Right wrist XR, lateral projection, 13y M, follow-up, imaged through cast
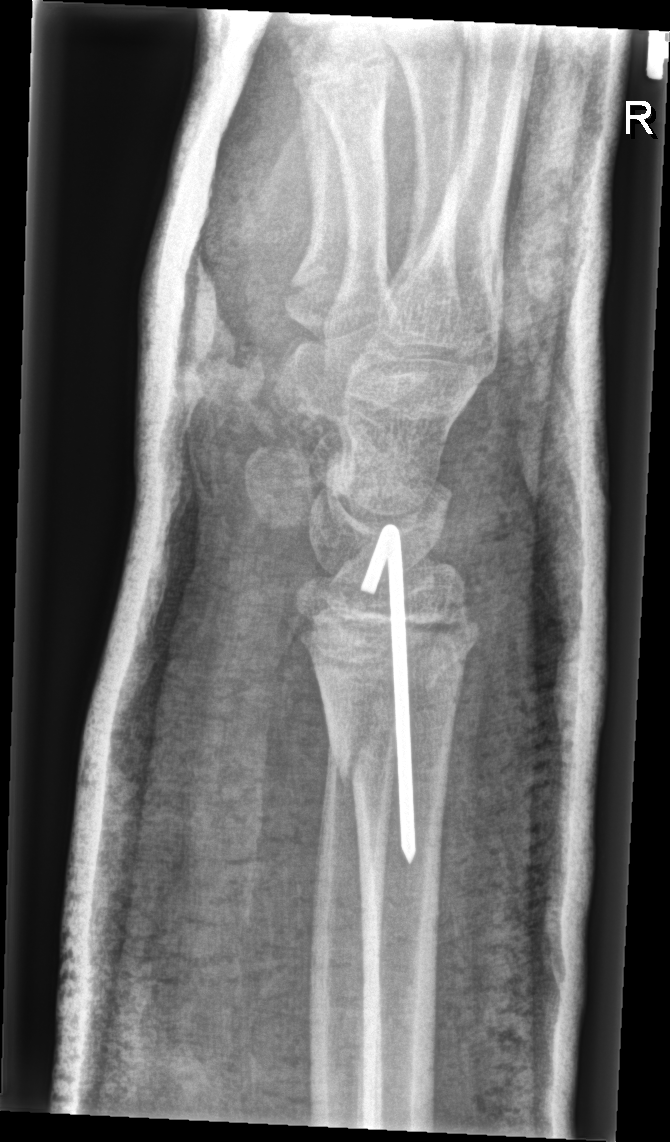

(bounding boxes in image-pixel xyxy)
metallic implant: 1 @ bbox(357, 519, 420, 868)
bone fracture: bbox(316, 642, 470, 767)
AO classification: 23r-M/3.1